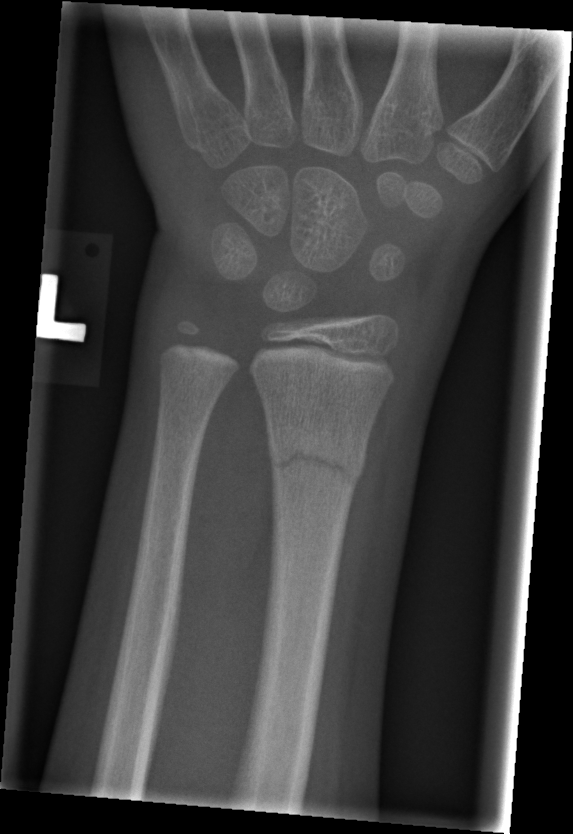 Left wrist XR · PA · age 6.9 y, female
(pixel coordinates, top-left origin, xyxy)
Q: Locate any fractures.
A: One fracture at (267, 427, 367, 491)
Q: AO code?
A: Fracture classified AO/OTA 23r-M/3.1